PA projection | right wrist X-ray | image width 65.7 mm | 456 x 655 px — 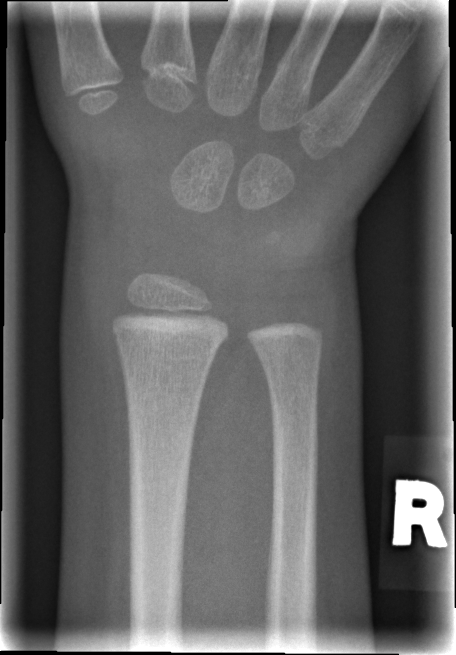
No fracture labeled.